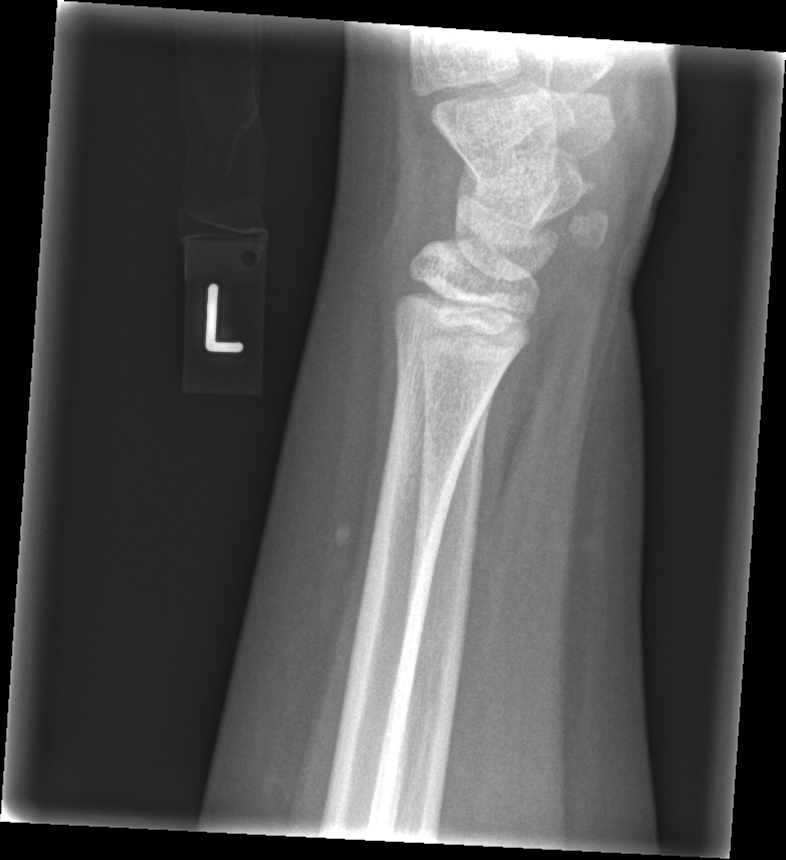

Lt wrist X-ray · lateral projection · Siemens.
Fracture: none labeled